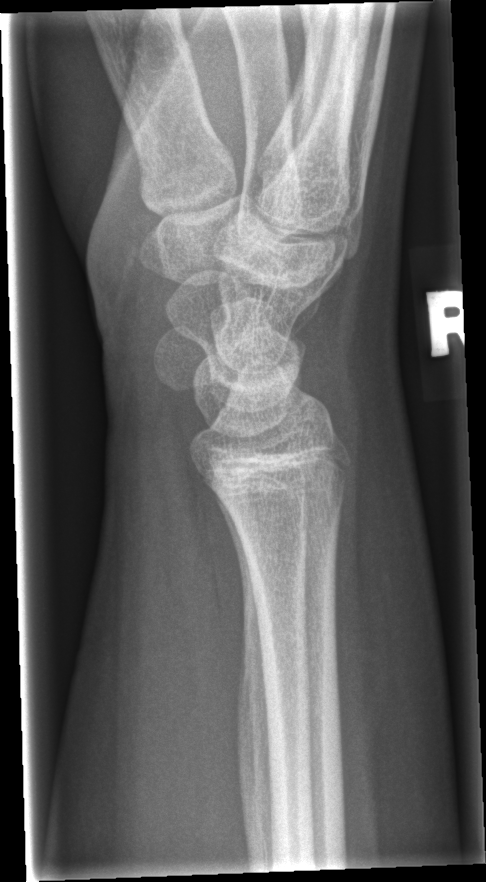
Lat · R wrist radiograph · 486x882:
Bone fracture = none labeled